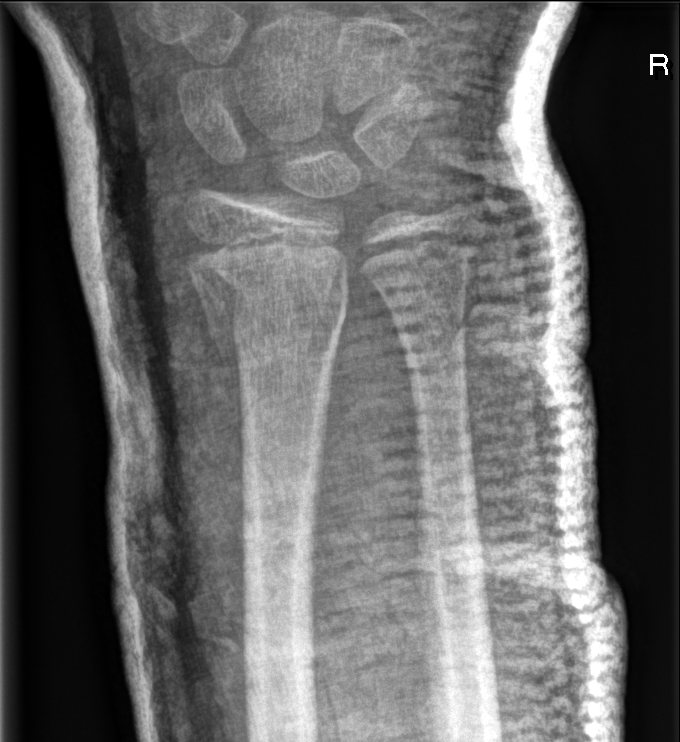

PA projection, right wrist X-ray, 11.7-year-old boy, in cast —
* Boxes as x1,y1,x2,y2 (top-left / bottom-right, pixel units).
* AO code 23r-M/3.1.
* One Fx at <181,228>-<353,356>.